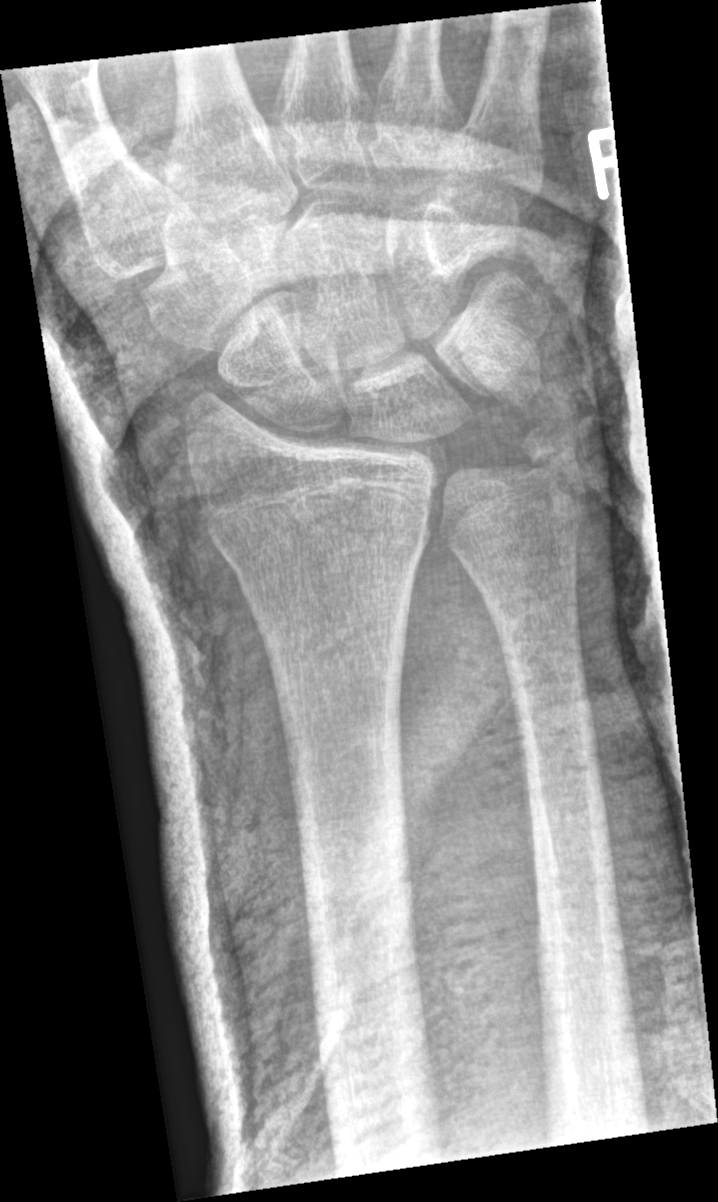
PA; Rt wrist XR; imaged through cast:
Q: Fracture present?
A: Fx: 211,492,435,583; 511,415,589,485
Q: What is the AO/OTA classification?
A: AO/OTA classification: 23r-M/3.1; 23u-E/7